AP projection | Lt wrist XR | boy, 13.5 yo

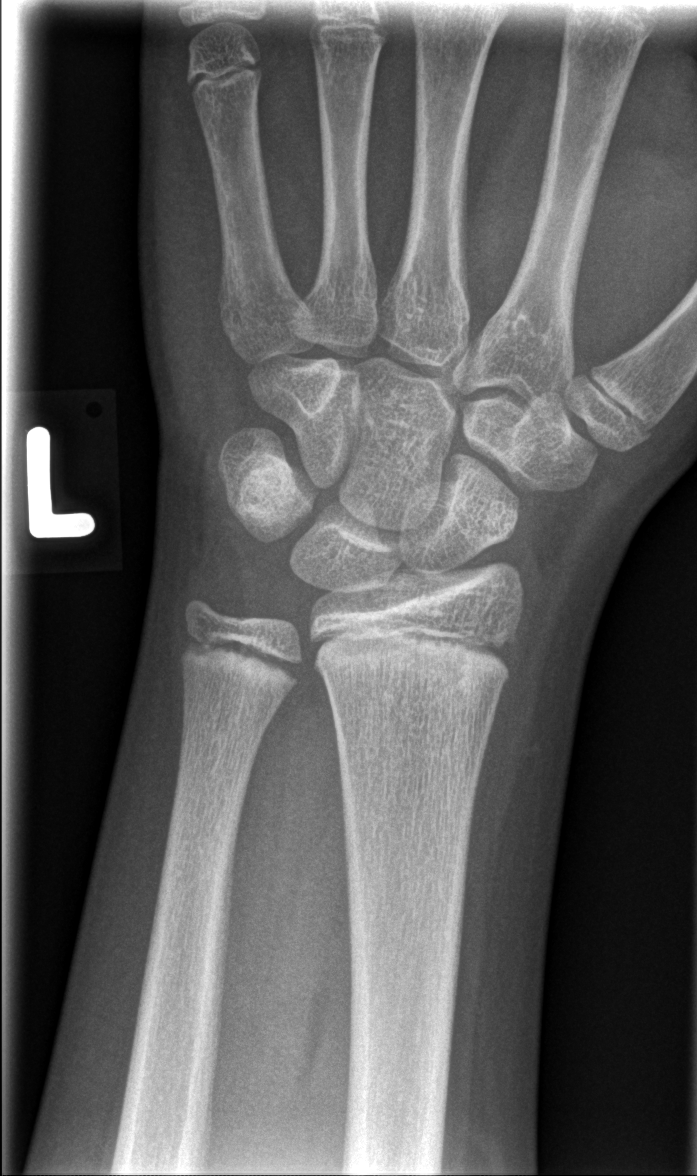
• Fracture: none labeled.